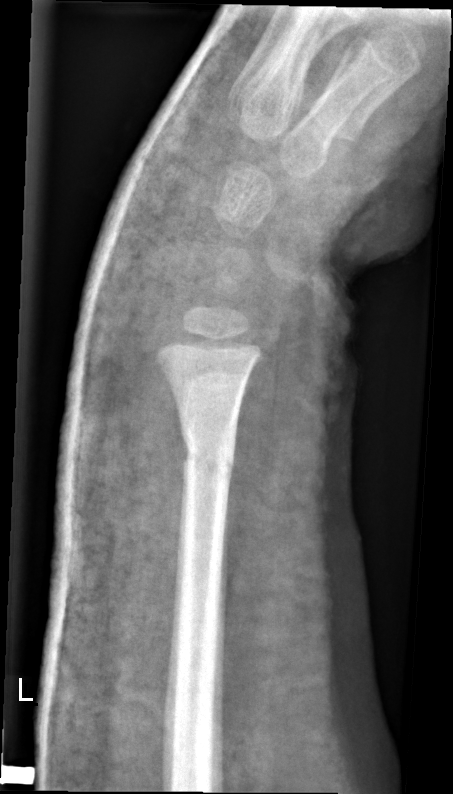

Left wrist plain film | lat view | follow-up.
FINDINGS — (coordinates are [x1, y1, x2, y2] in image pixels) Bone fracture identified at <178,430>-<239,489>.